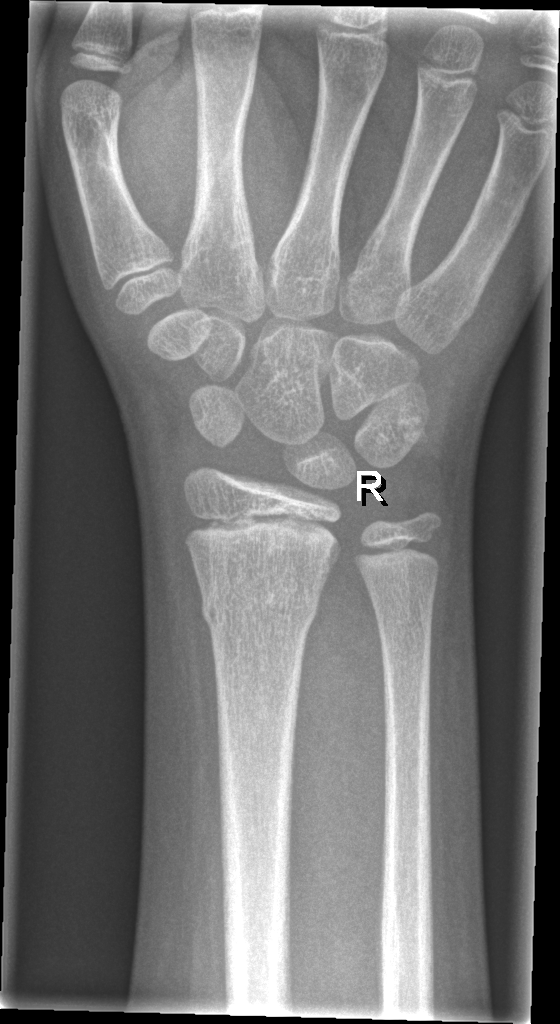

R wrist plain film · AP projection · initial study · 80.6 mm image width —
Boxes as x1,y1,x2,y2 (top-left / bottom-right, pixel units).
Bone fracture: [196, 571, 327, 639].
AO/OTA classification: 23r-M/2.1.